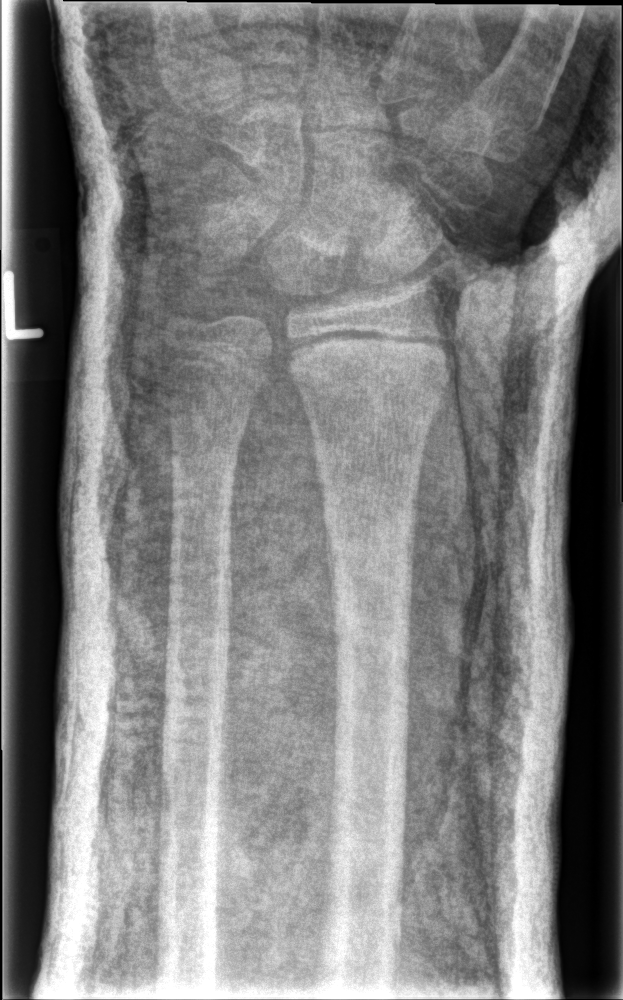

Frontal; L plain radiograph of the wrist
Fracture present but not clearly seen in this view.